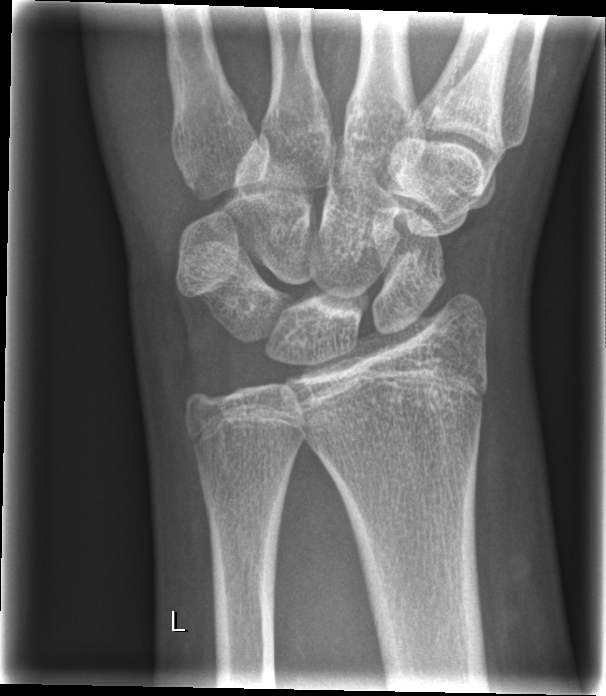
Left plain radiograph of the wrist; PA/AP; detector: Siemens
No Fx annotated.